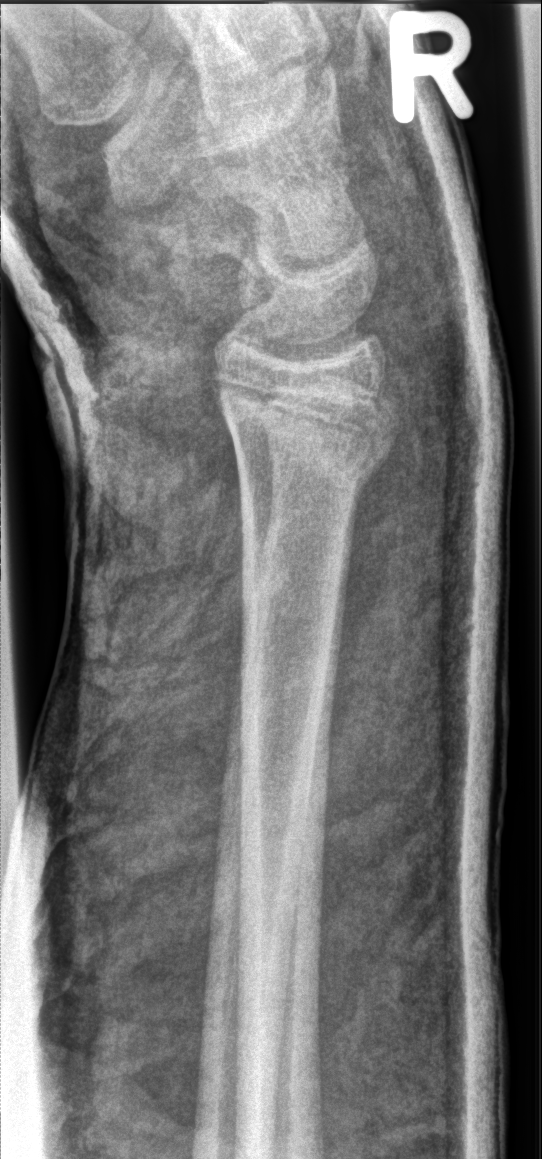
Right wrist plain film | lateral | follow-up study —
Q: What is the AO/OTA classification?
A: AO/OTA classification: 23r-M/3.1; 23u-E/7
Q: Is there a fracture?
A: Fracture: 212 375 406 500